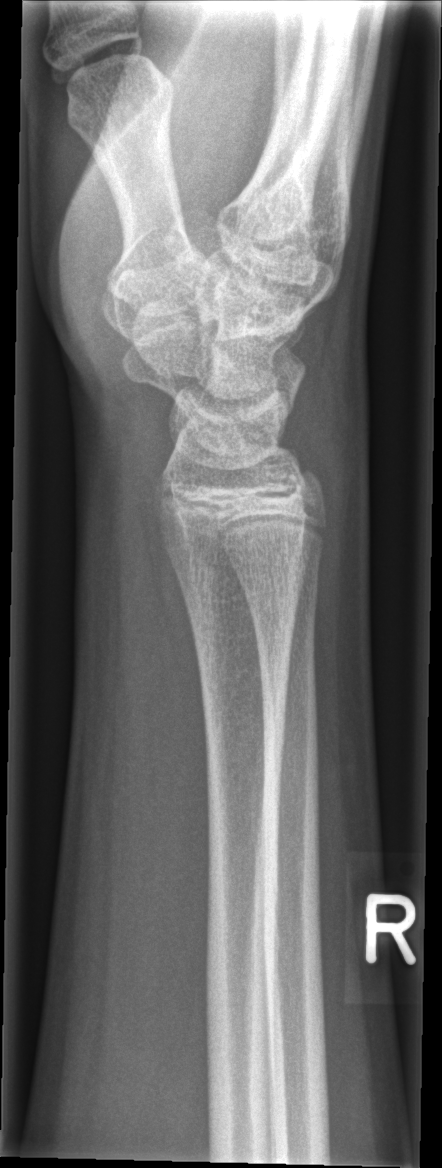 Lateral view | right wrist XR | 13.4-year-old female | detector: Siemens:
No fracture annotation.